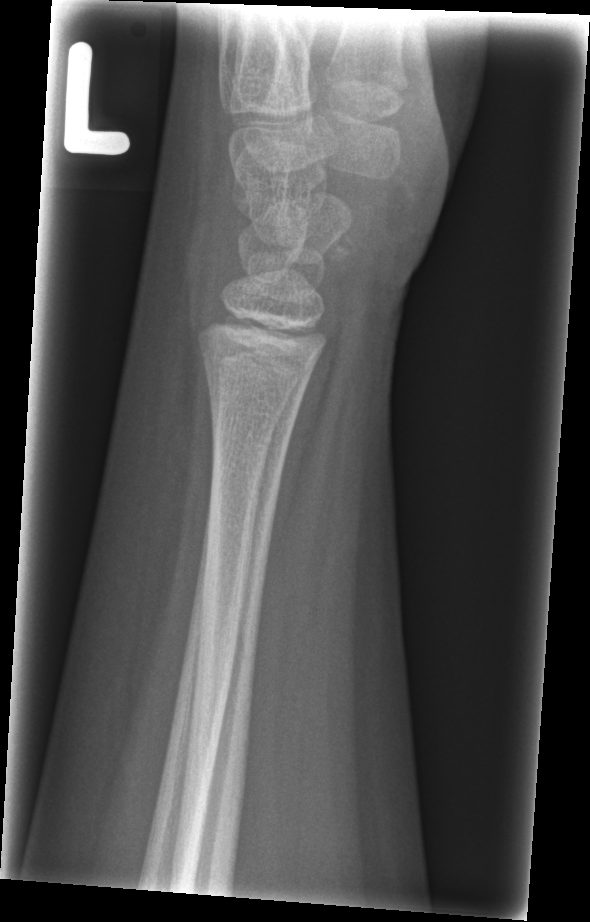 Lat · L plain radiograph of the wrist · detector: Siemens · 590x922
FINDINGS — Fx: none.